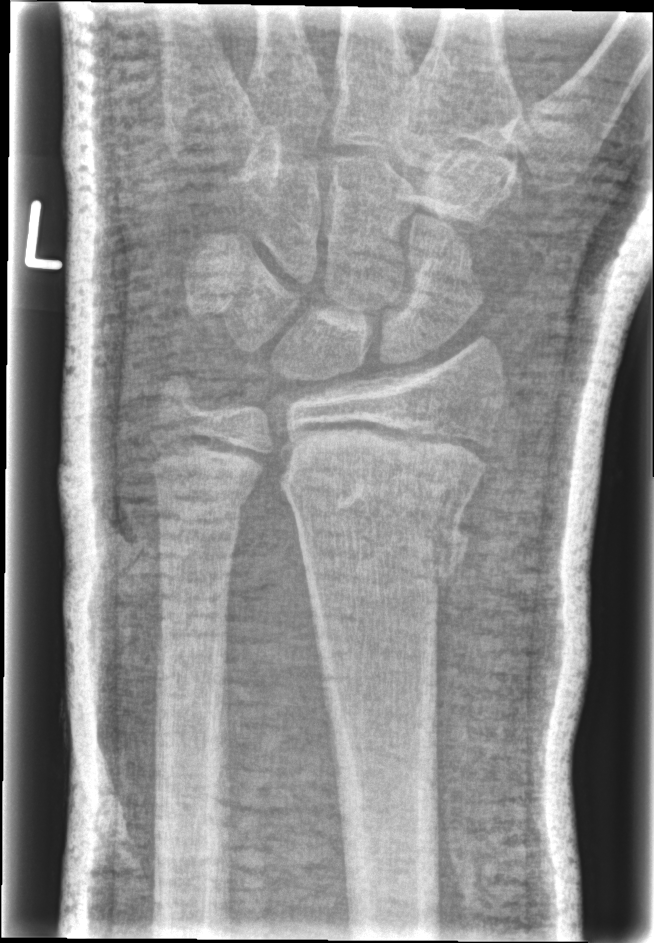
Frontal projection · left wrist X-ray · pediatric patient (male, age 13.3) · subsequent exam · cast in situ · 654x943.
Q: What is the AO/OTA classification?
A: AO/OTA classification: 23r-M/3.1; 23u-M/2.1; 23u-E/7
Q: Locate any fractures.
A: Two Fx at 281,458,479,598; 153,464,255,534